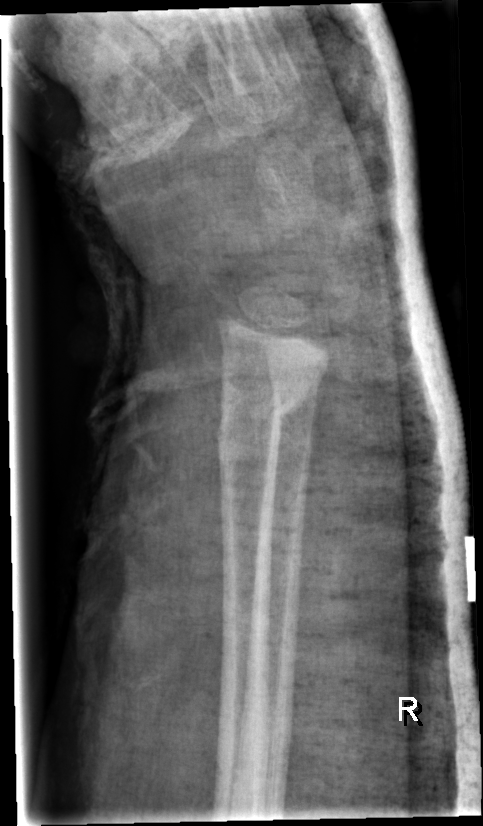

Rt wrist plain film | lateral projection | age 4.3 y, male:
fracture: 1 @ (210, 377, 323, 477)